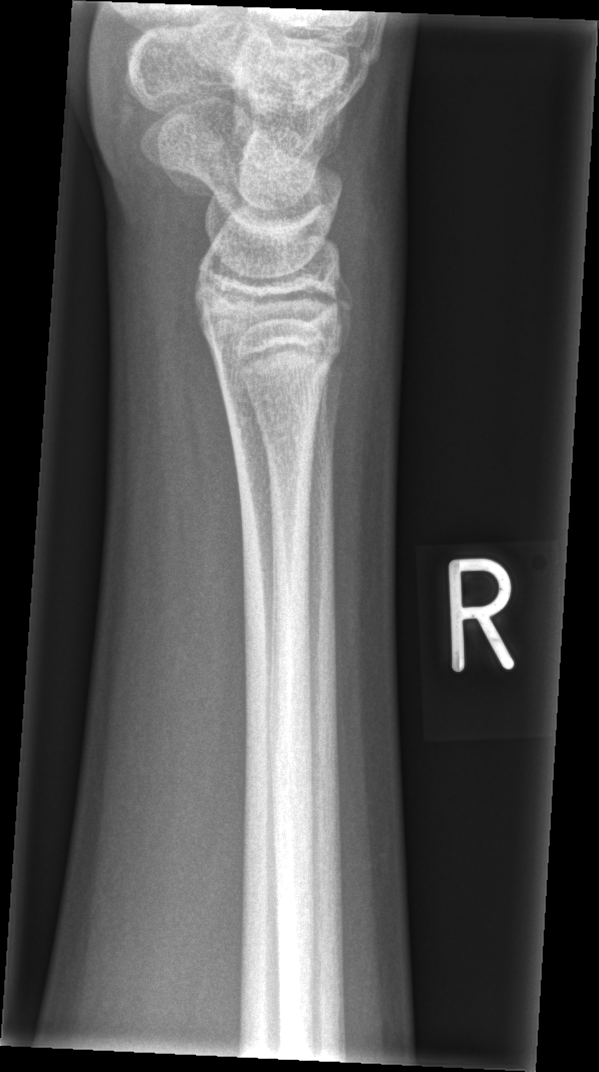 Lateral projection · right pediatric wrist radiograph · age 13 y, boy · presentation radiograph · 599 by 1072 pixels
{
  "_coords": "bounding boxes in image-pixel xyxy",
  "ao": "23r-M/2.1",
  "fracture": "1 @ 206,313,345,391"
}